Right wrist X-ray · lateral view · cast present
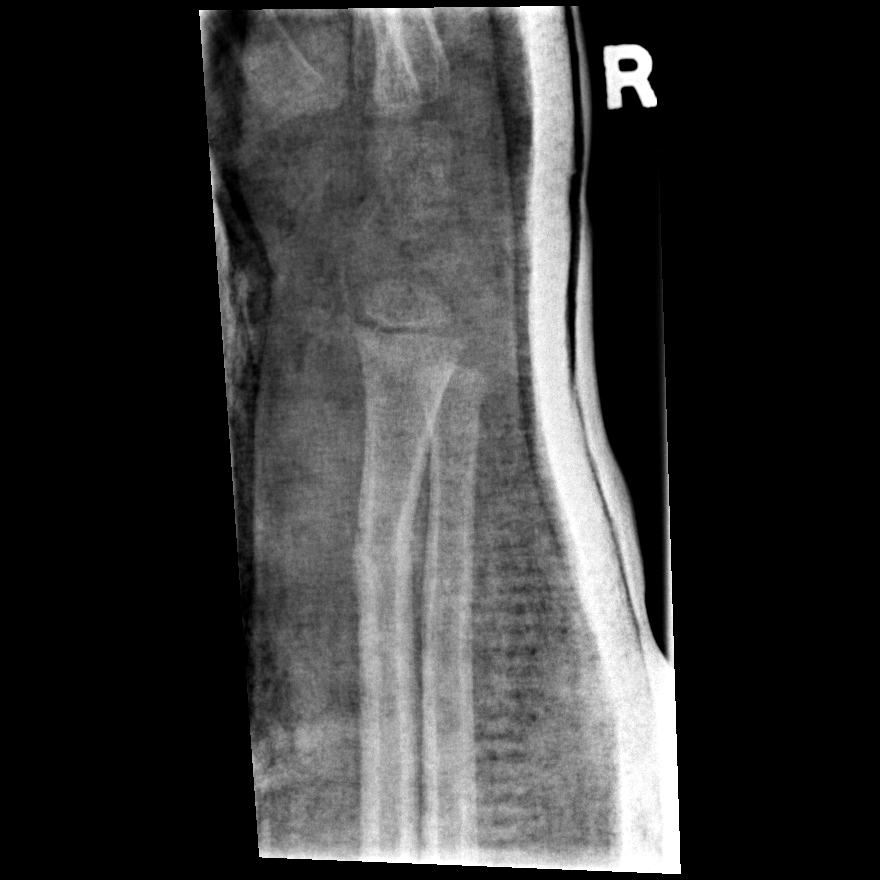 FINDINGS — AO/OTA classification: 22r-D/4.1. Fracture identified at [x1=347, y1=505, x2=428, y2=602].